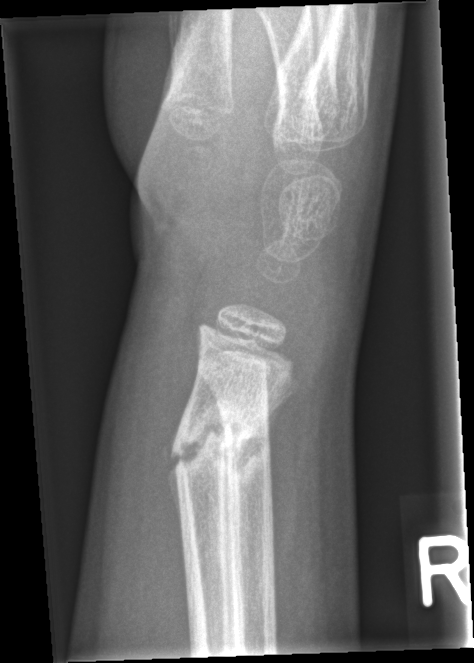 Rt plain radiograph of the wrist · lat view · follow-up study · image size 474x663.
Coordinates are [x1, y1, x2, y2] in image pixels. Bone fracture — [x1=168, y1=402, x2=272, y2=487]. Periosteal reaction identified at [x1=222, y1=405, x2=278, y2=594], [x1=164, y1=428, x2=182, y2=530]. Osteopenia.